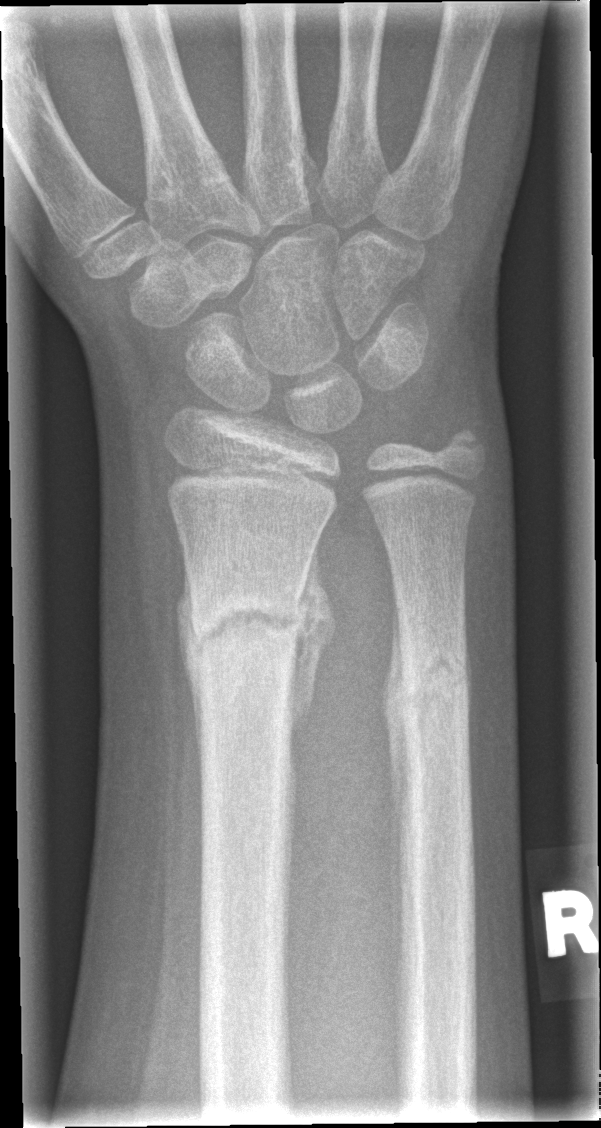

PA/AP projection · right pediatric wrist radiograph · 9.5-year-old female · 601 x 1128 px —
FINDINGS: AO/OTA classification: 23r-M/3.1; 23u-M/2.1; 23u-E/7. Osteopenic. Fx identified at bbox(185, 579, 309, 660), bbox(395, 637, 473, 706), bbox(437, 418, 491, 472). Periosteal new bone — bbox(379, 579, 414, 1011); bbox(284, 539, 337, 774); bbox(174, 552, 202, 782).